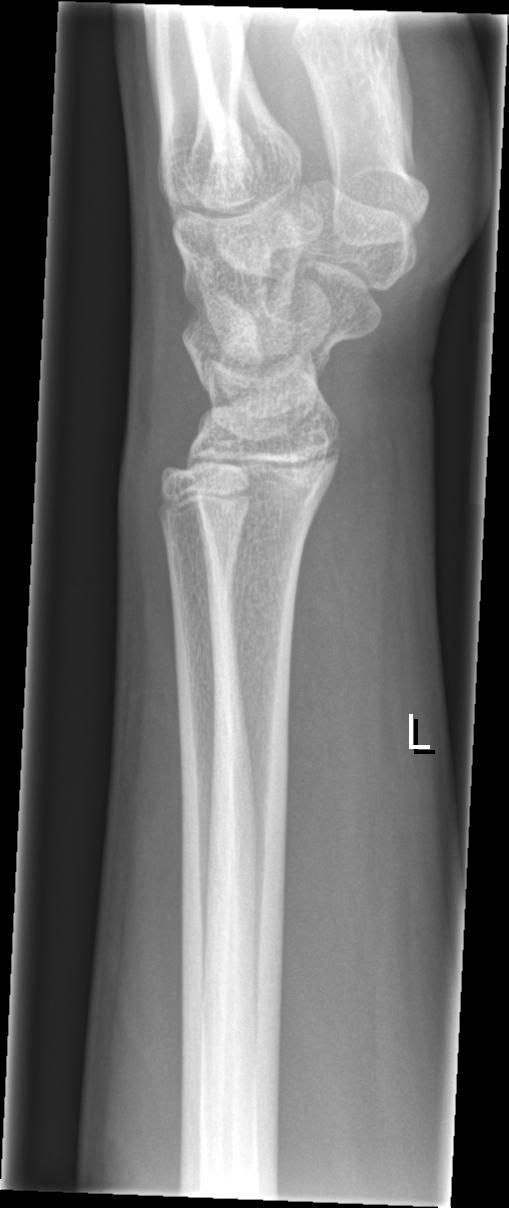
Lat · L wrist X-ray · image 73.3 mm wide
• Fracture: none labeled.